Frontal view, L wrist XR, pediatric patient (boy, age 9.4), initial study, findings marked uncertain by the reading radiologist:

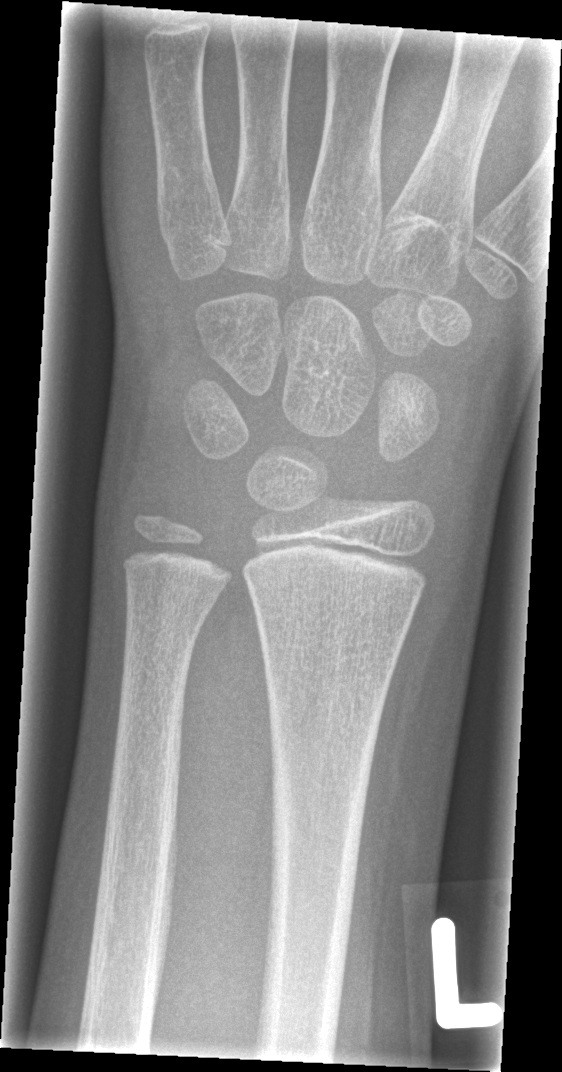
Fracture present, but no bounding box because it is not clearly seen in this view. Fracture classified AO/OTA 23r-M/2.1.